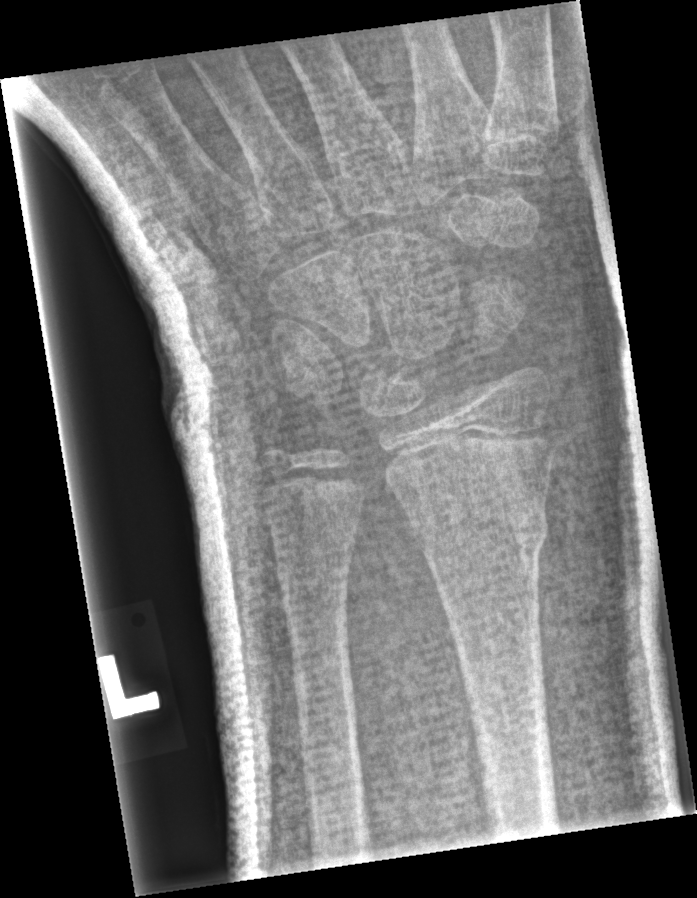 Posteroanterior | Lt wrist X-ray | in cast | Siemens | image 100.4 mm wide | 697 by 898 pixels —
Findings: Fx — 398,495,557,563
  272,531,359,605. AO code 23-M/3.1.